AP view | right plain radiograph of the wrist | image size 568x1190
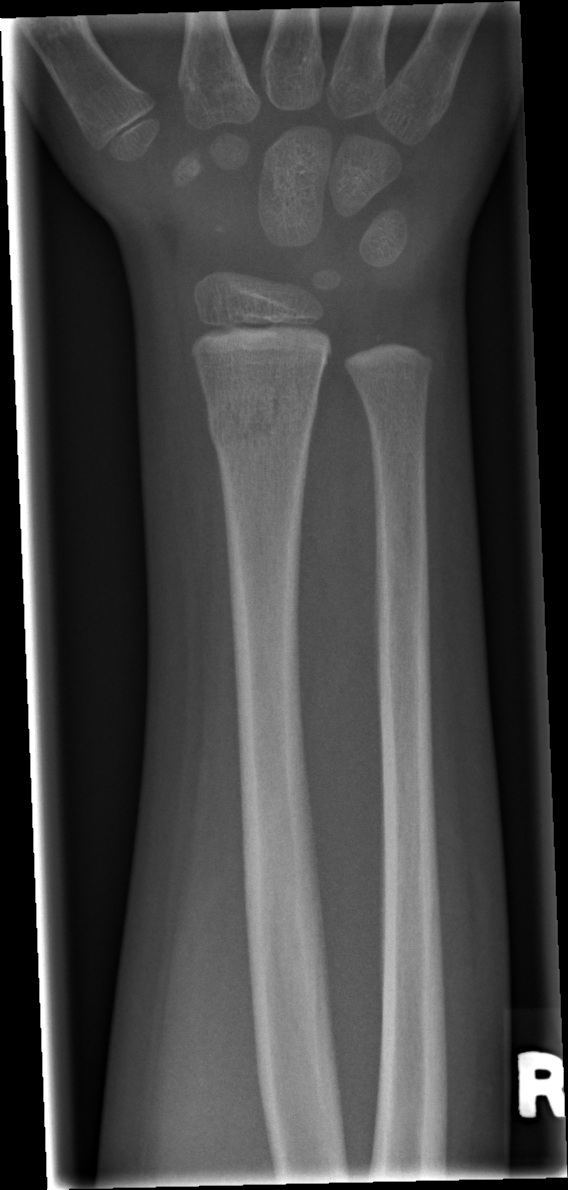 FINDINGS: Bone fracture identified at (205, 381, 319, 447).